Posteroanterior projection · left wrist XR · initial study —
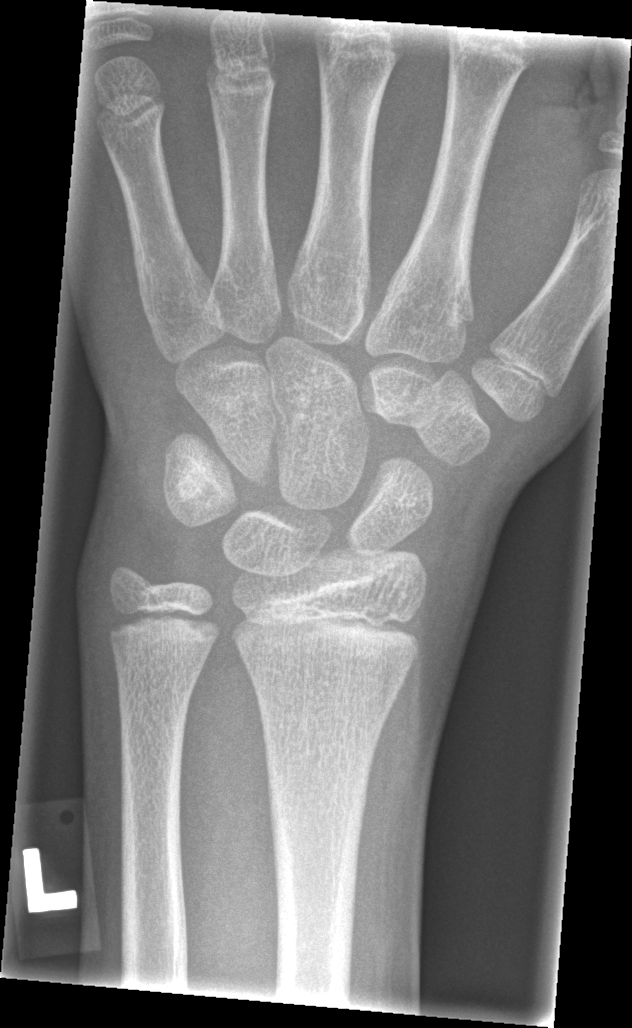 Boxes as x1,y1,x2,y2 (top-left / bottom-right, pixel units).
AO code 23r-M/2.1.
Fracture: [x1=260, y1=754, x2=376, y2=857].